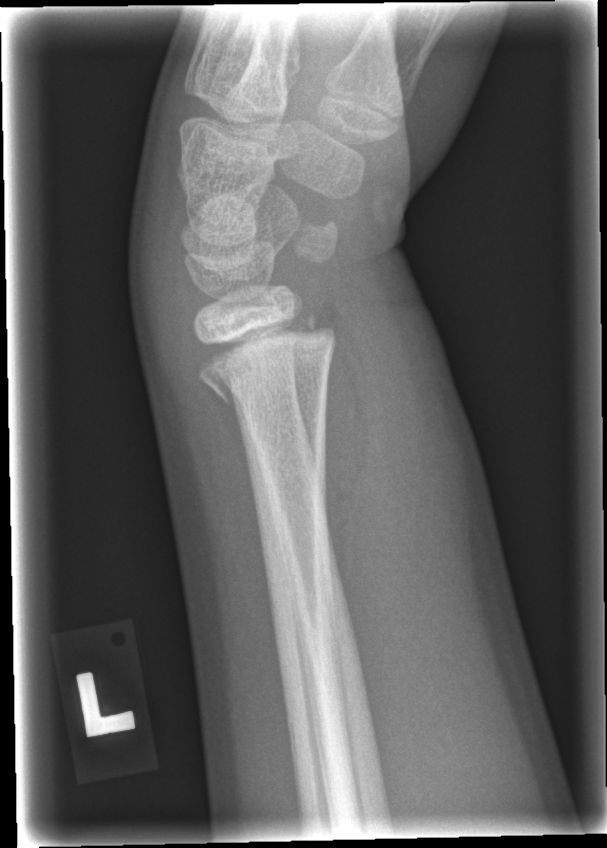
Lat · Lt plain radiograph of the wrist · female, 8.4 yo —
(coordinates are [x1, y1, x2, y2] in image pixels)
AO code = 23r-E/2.1; 23u-M/2.1
Pronator sign = bbox(319, 322, 374, 595)
Bone fracture = bbox(193, 312, 339, 407)